R pediatric wrist radiograph | lateral view:
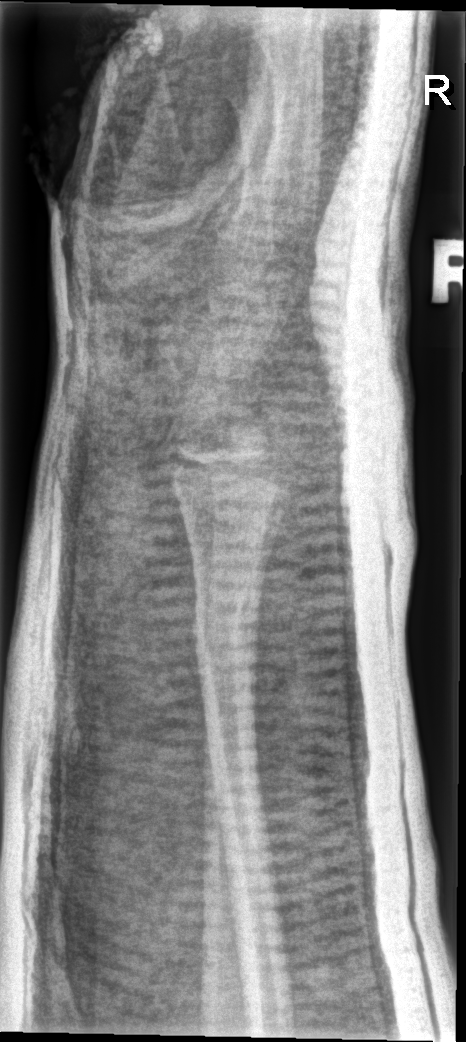   # boxes as x1,y1,x2,y2 (top-left / bottom-right, pixel units)
  fracture: 1 @ [184, 602, 266, 692]